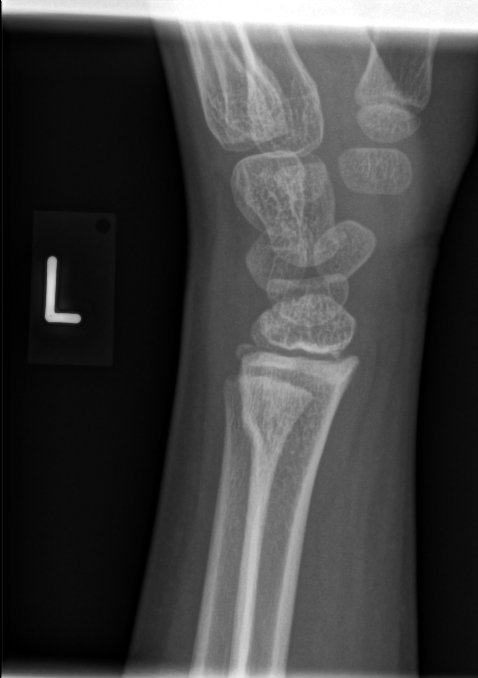 Lateral view | L wrist X-ray | 8.4y F | 68.8 mm image width —
FINDINGS — (pixel coordinates, top-left origin, xyxy) Bone fracture: 235,393,338,466.